Left wrist X-ray; lateral; image size 522x1116 —

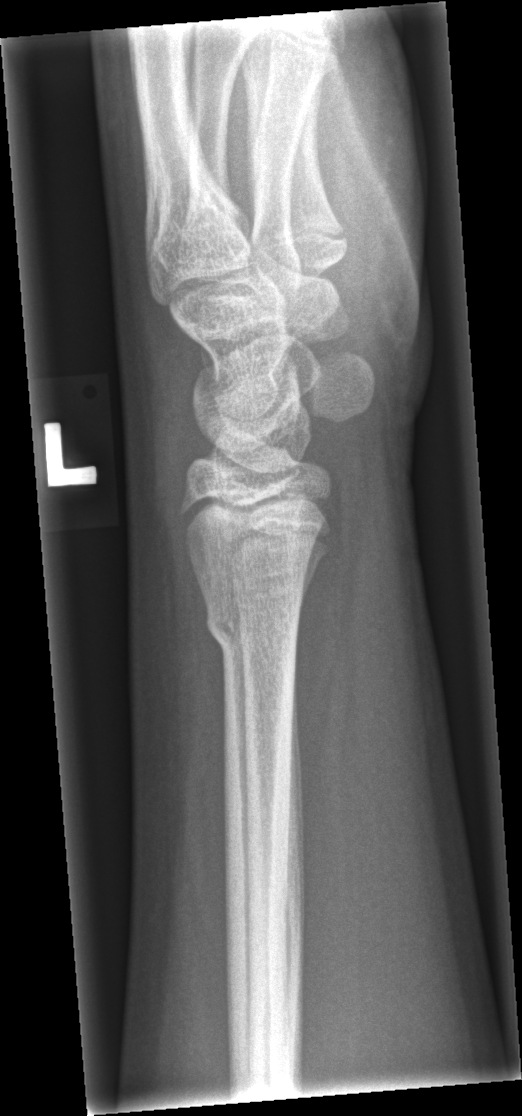
(coordinates are [x1, y1, x2, y2] in image pixels)
Fx: 1 @ bbox(200, 598, 304, 662)
AO classification: 23r-M/2.1